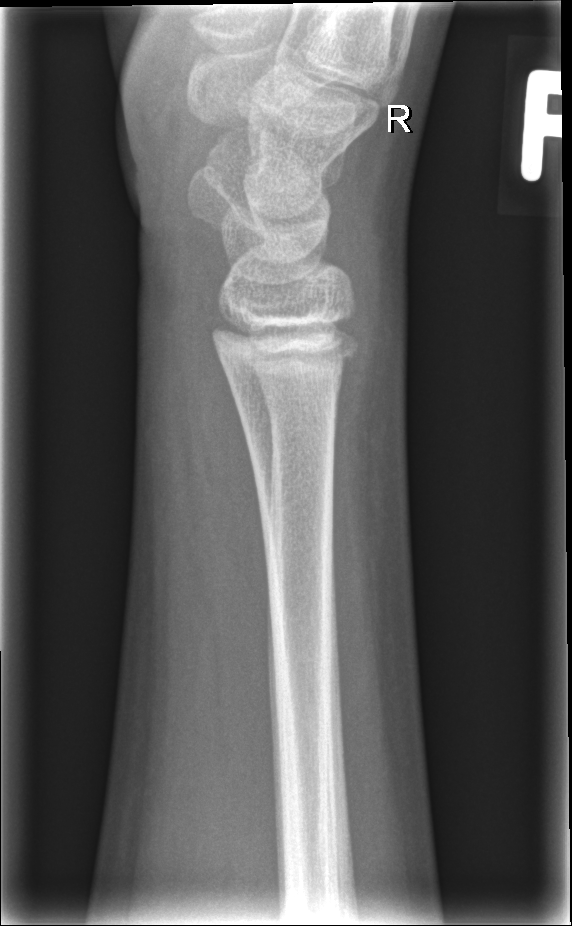

Lat projection, right pediatric wrist radiograph.
Q: Any fracture seen?
A: One Fx at (208, 306, 365, 384)
Q: AO code?
A: AO/OTA classification: 23r-E/2.1